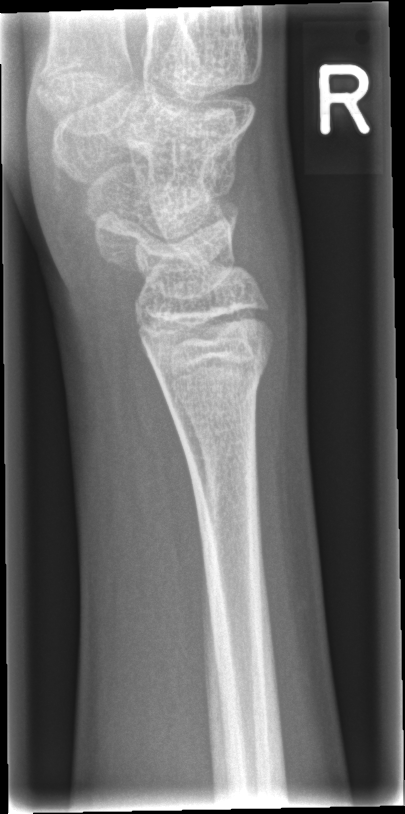

Lateral, right wrist pediatric wrist radiograph, 13.2y M, initial study:
(boxes as x1,y1,x2,y2 (top-left / bottom-right, pixel units))
fracture: 1 @ (151, 337, 277, 414)
AO classification: 23r-M/2.1